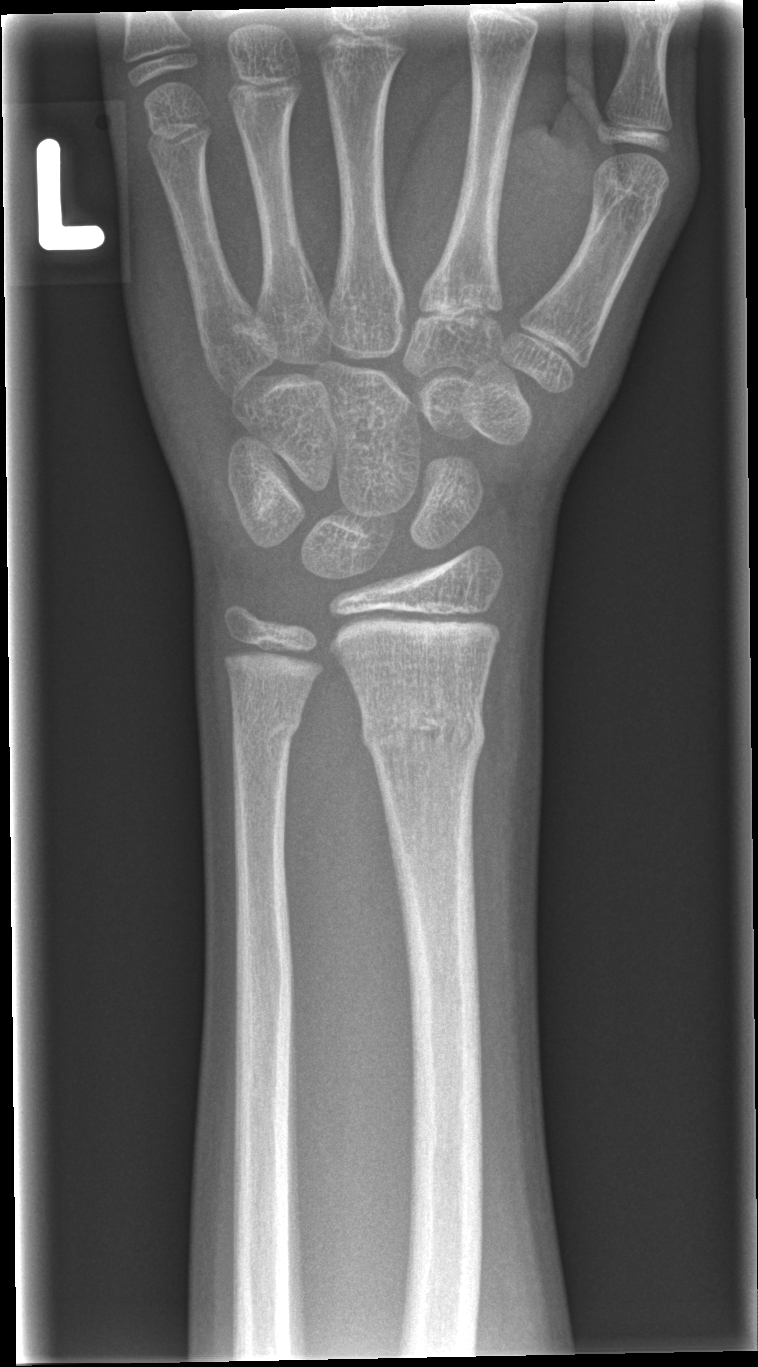
Lt wrist XR | PA | pediatric patient (boy, age 9.8) —
Bone fracture identified at 357,691,489,770; 228,695,307,755.